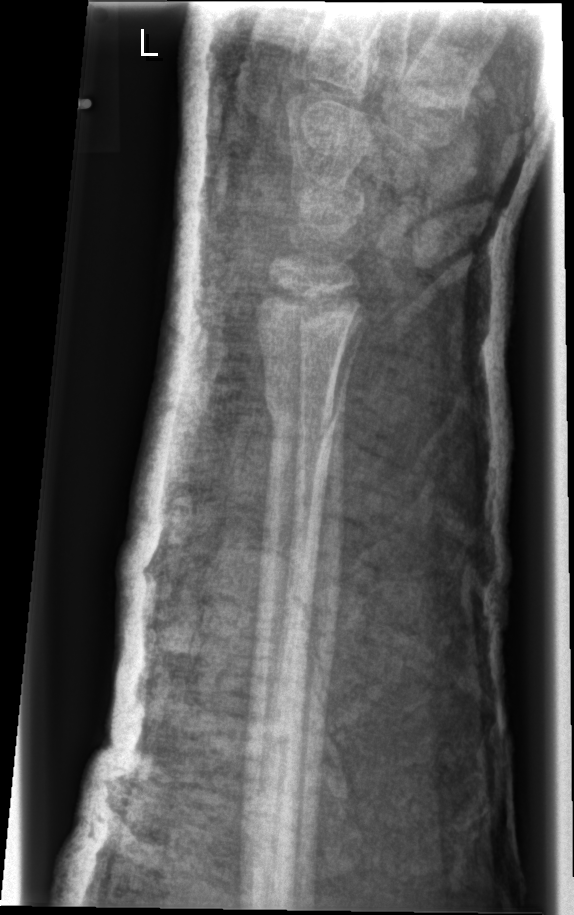 L wrist X-ray | lateral view | girl, 7.7 yo | follow-up study
Fracture = 1 @ [260, 384, 348, 458]